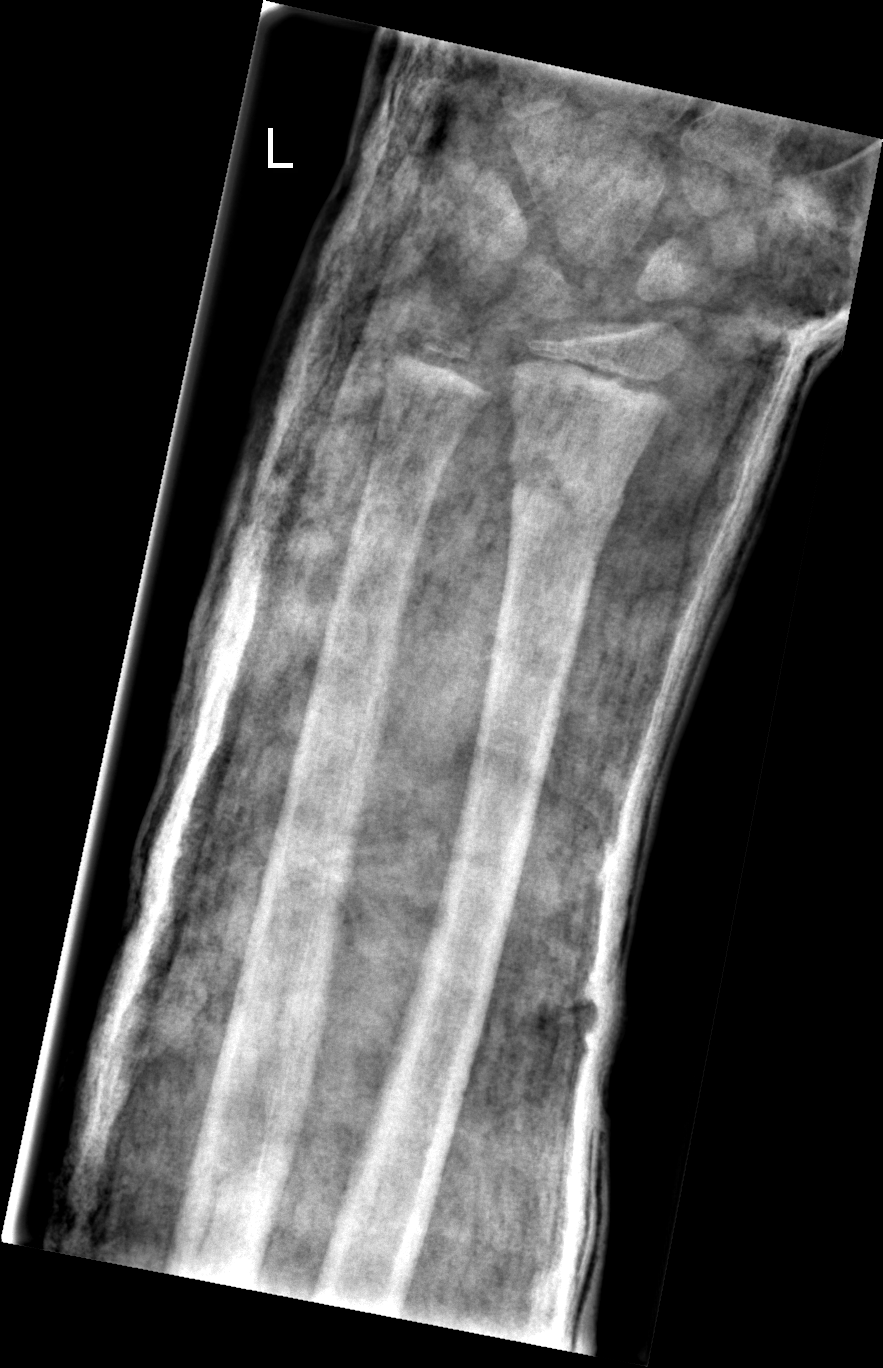

PA/AP projection, L wrist XR, subsequent exam, imaged through cast
{
  "fracture": "(left=502, top=446, right=629, bottom=540)",
  "ao": "23r-M/3.1; 23u-M/2.1"
}